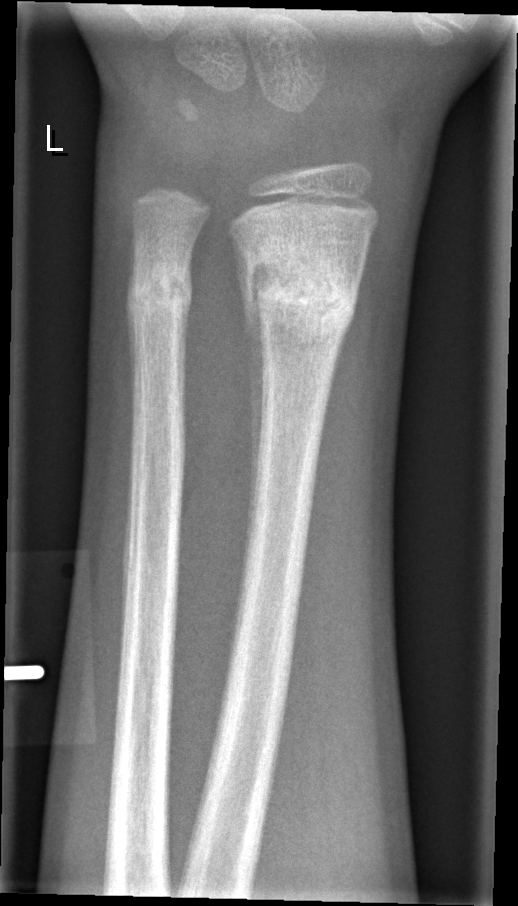

PA/AP projection, L wrist XR, 6.8-year-old boy, image width 74.6 mm, 518x906
  # pixel coordinates, top-left origin, xyxy
  fracture: 2 @ 240,241,360,348 | 130,264,190,317
  ao: 23-M/3.1
  periostealreaction: 240,280,268,550; 129,300,135,400
  osteopenia: present